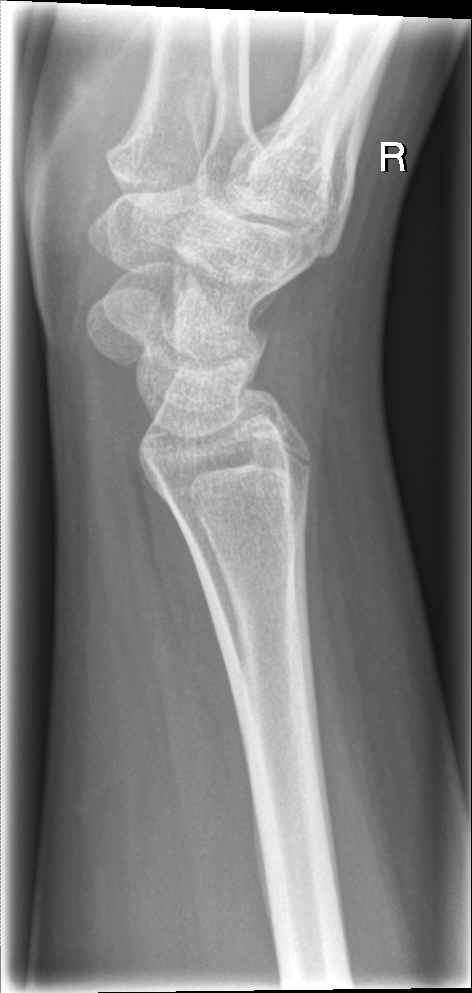 Right wrist radiograph · lateral · pediatric patient (female, age 16.7) · index exam —
Fx: none.